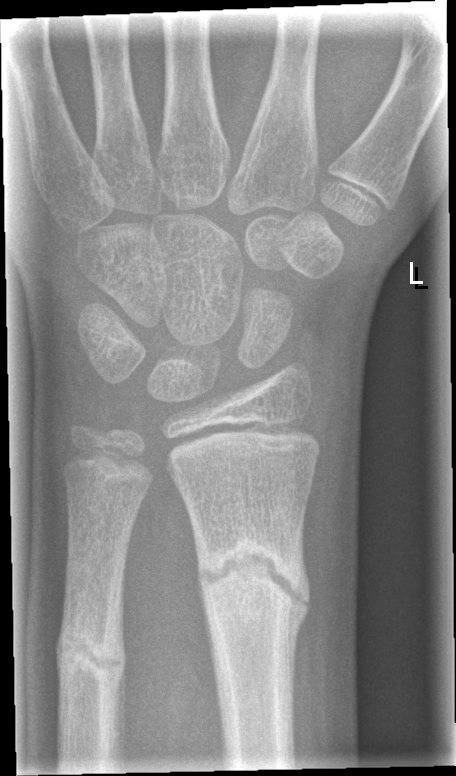 PA/AP; left wrist plain film; subsequent exam
FINDINGS: Reduced bone mineral density. Periosteal new bone identified at 285 507 312 715 | 108 562 129 770. Bone fractures — 191 534 312 643 | 54 615 130 683. AO code 23r-M/3.1; 23u-M/2.1.